Lat · left pediatric wrist radiograph · pediatric patient (female, age 12.7) · image 62.8 mm wide —

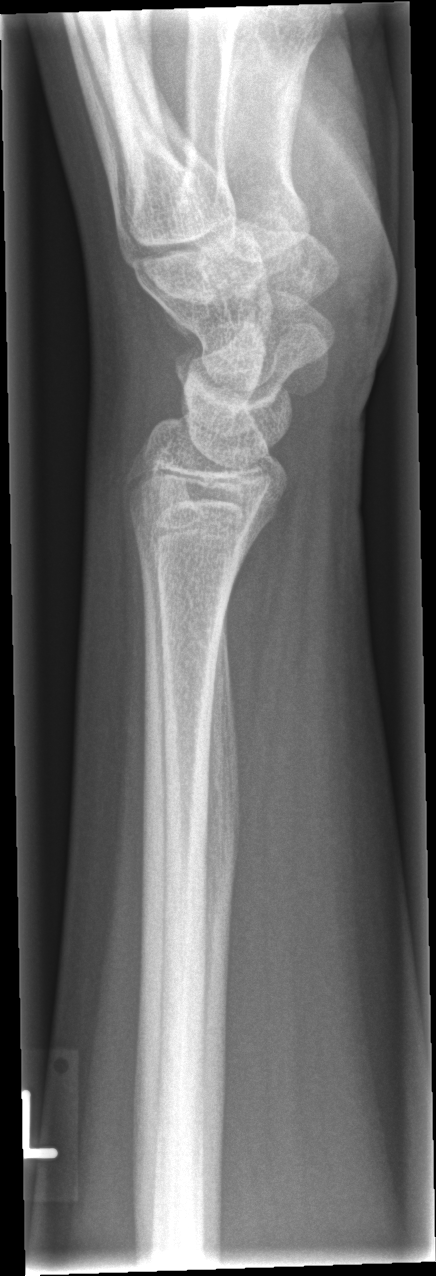 - Fx: none.